Lt wrist X-ray | posteroanterior.
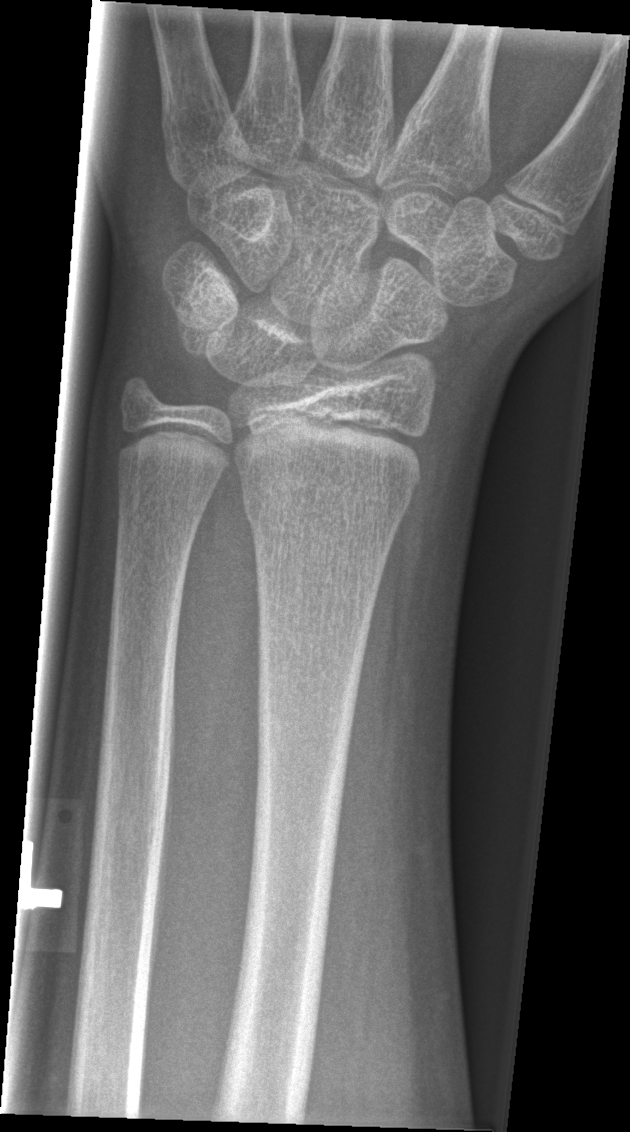
Findings: (bounding boxes in image-pixel xyxy) Fracture: bbox(235, 465, 422, 543).